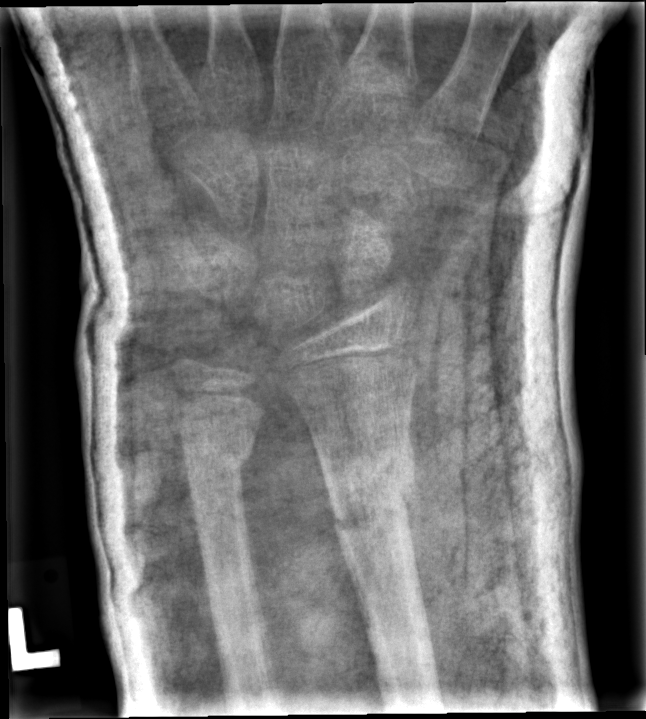 L wrist radiograph | AP | cast in situ | image 93.0 mm wide
* Fractures — (316, 438, 419, 547) (182, 438, 255, 485).
* AO/OTA classification: 23r-M/3.1; 23u-M/2.1.